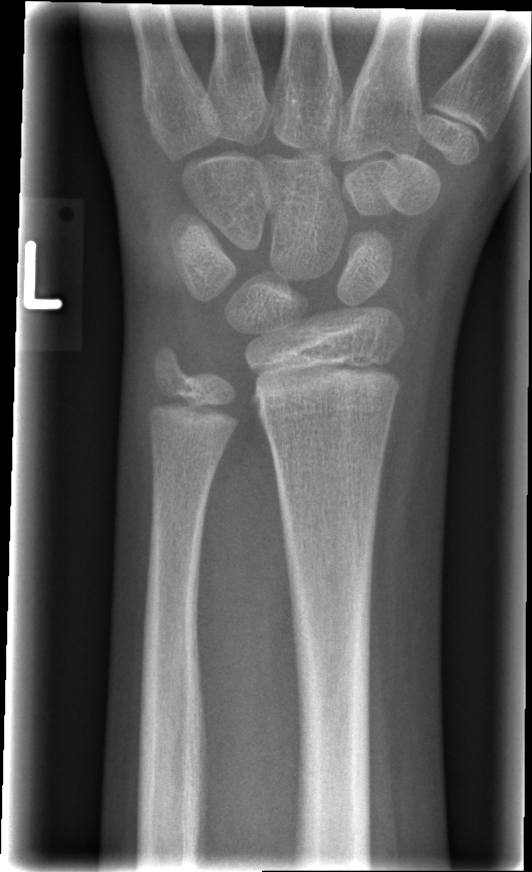

Lt wrist X-ray | PA projection | presentation radiograph | 532 x 872 px
Fracture = none labeled